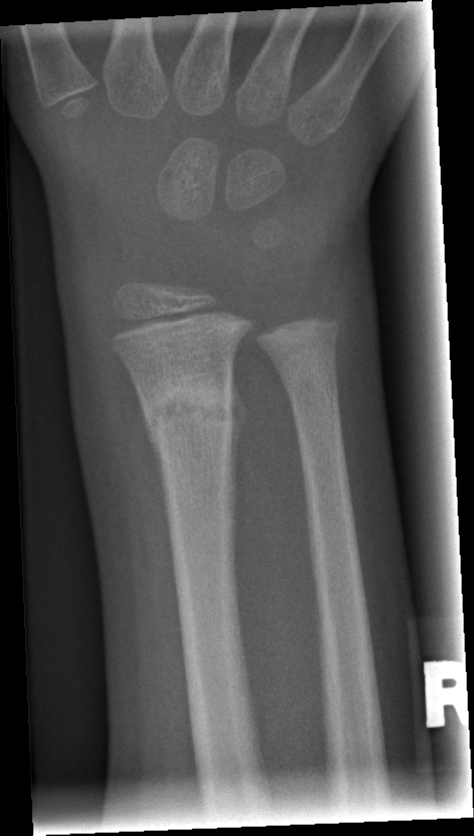 PA/AP view; right wrist X-ray; age 4.5 y, boy; follow-up study:
• Fracture — [x1=139, y1=371, x2=244, y2=451].
• Periosteal reaction identified at [x1=232, y1=384, x2=250, y2=528].